AP projection; L wrist X-ray; 10.4-year-old female; index exam:
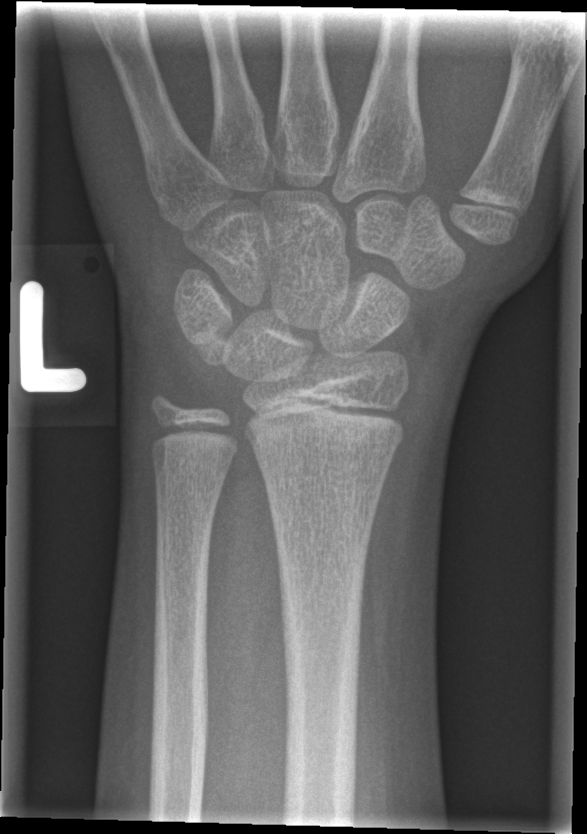

FINDINGS — No fracture annotation.